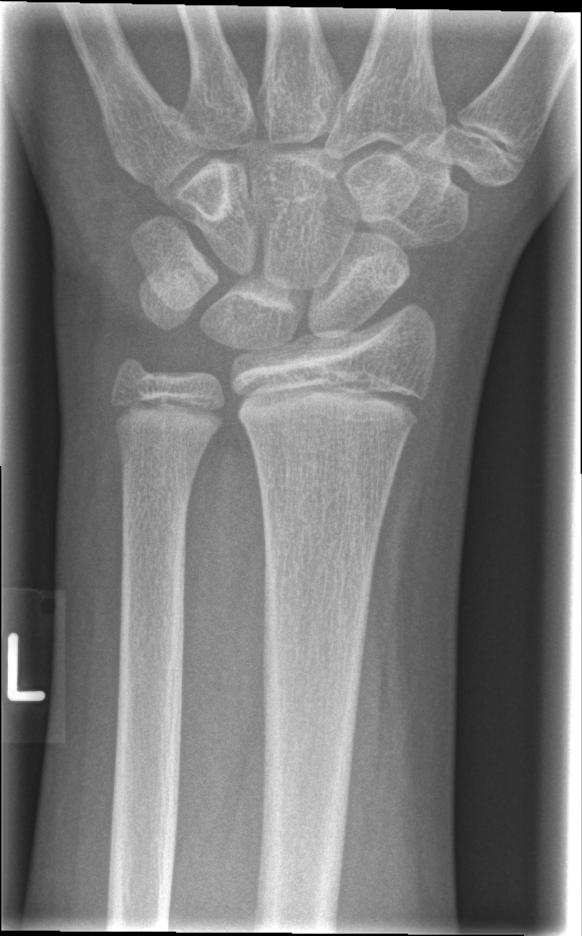 Frontal; Lt wrist X-ray; 10.2y F; image 83.8 mm wide.
{"fracture": "none labeled"}